Right wrist XR; lateral projection; 12.1y M — 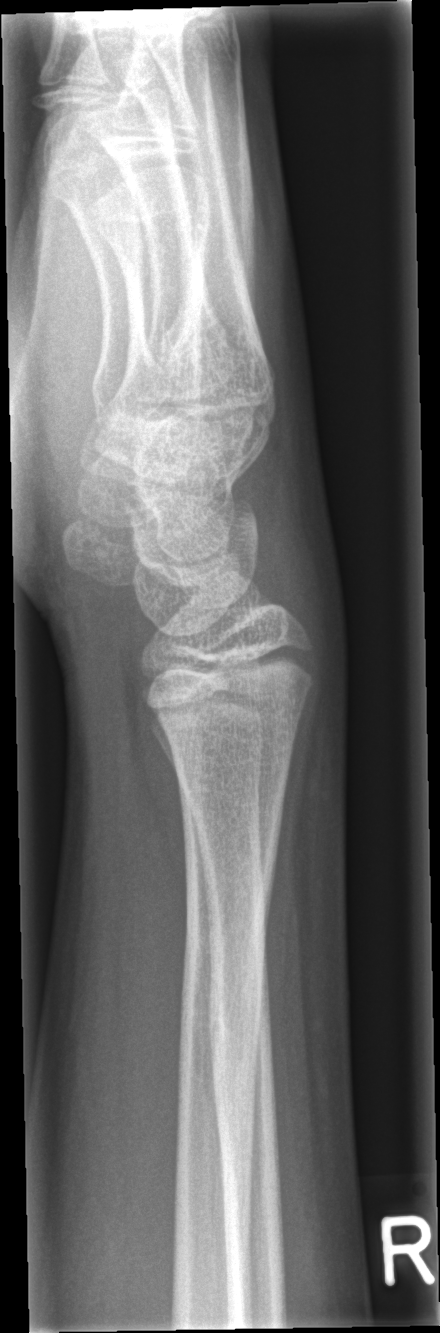 FINDINGS — No Fx annotated.